PA · left plain radiograph of the wrist · pediatric patient (male, age 16) · initial study · detector: Siemens. 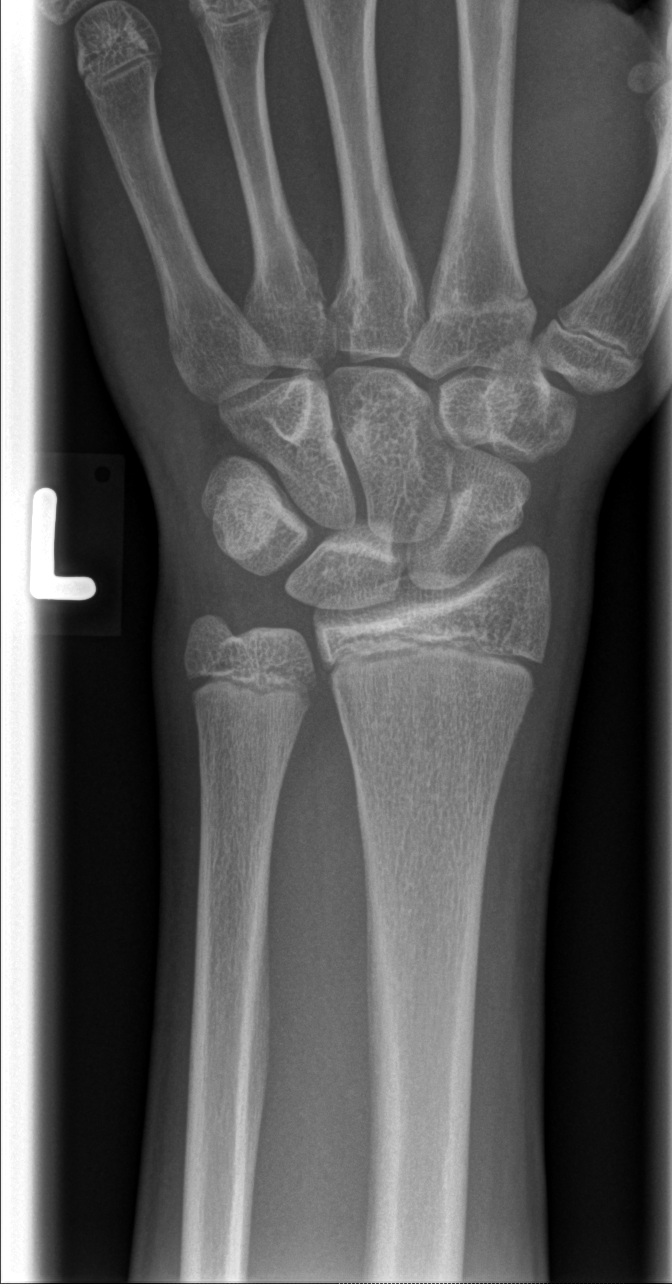 Q: Is there a fracture?
A: No Fx annotated